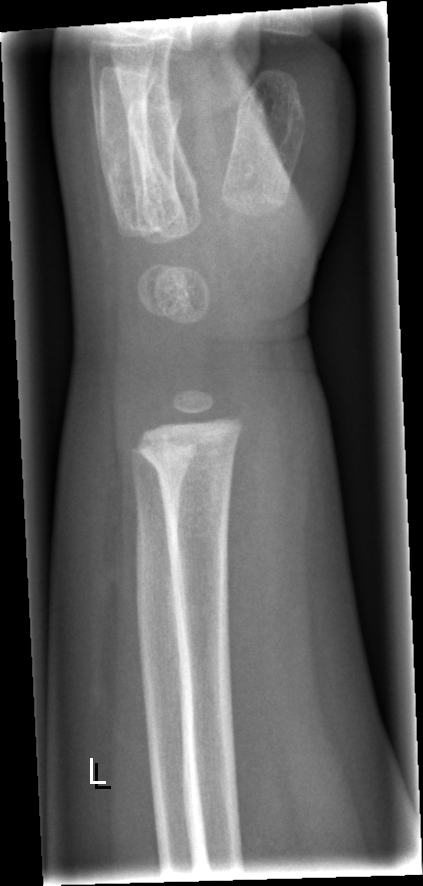 L wrist radiograph, lat, index exam
AO/OTA classification: 23r-M/2.1. Bone fracture identified at [x1=138, y1=439, x2=240, y2=486].